PA projection · Rt plain radiograph of the wrist · initial study · 543 by 1006 pixels — 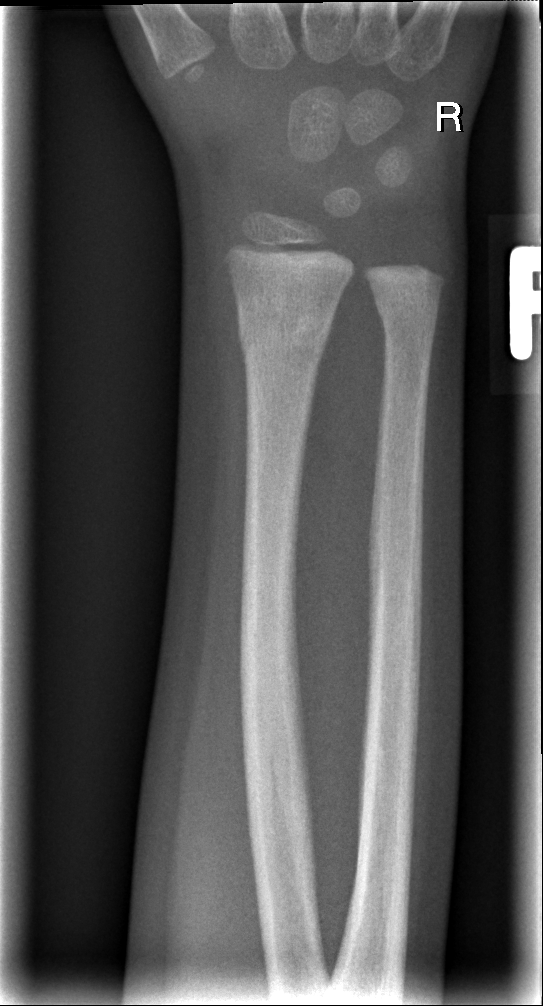 FINDINGS: Fx: (left=233, top=289, right=337, bottom=373), (left=369, top=285, right=443, bottom=342). AO/OTA classification: 23-M/2.1.